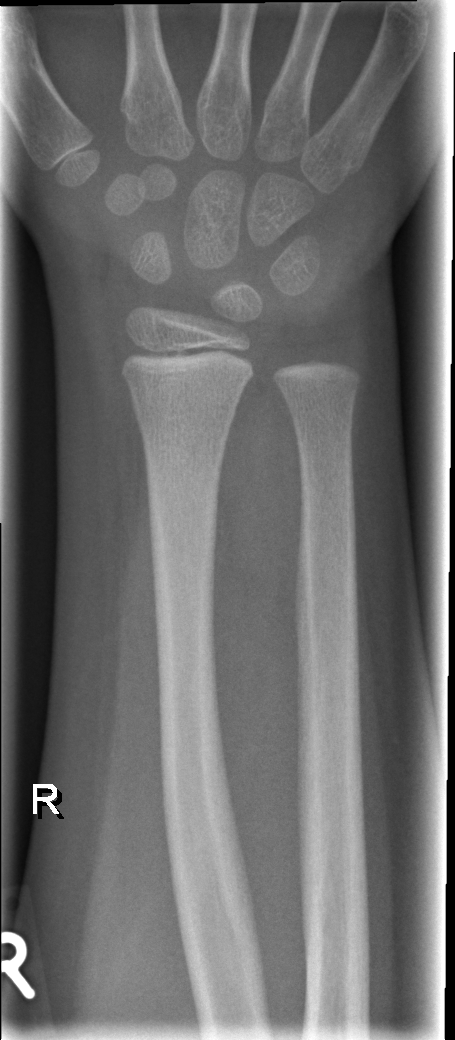

Frontal view; Rt wrist X-ray; detector: Siemens:
Fx present but not clearly seen in this view. AO code 23r-M/2.1.